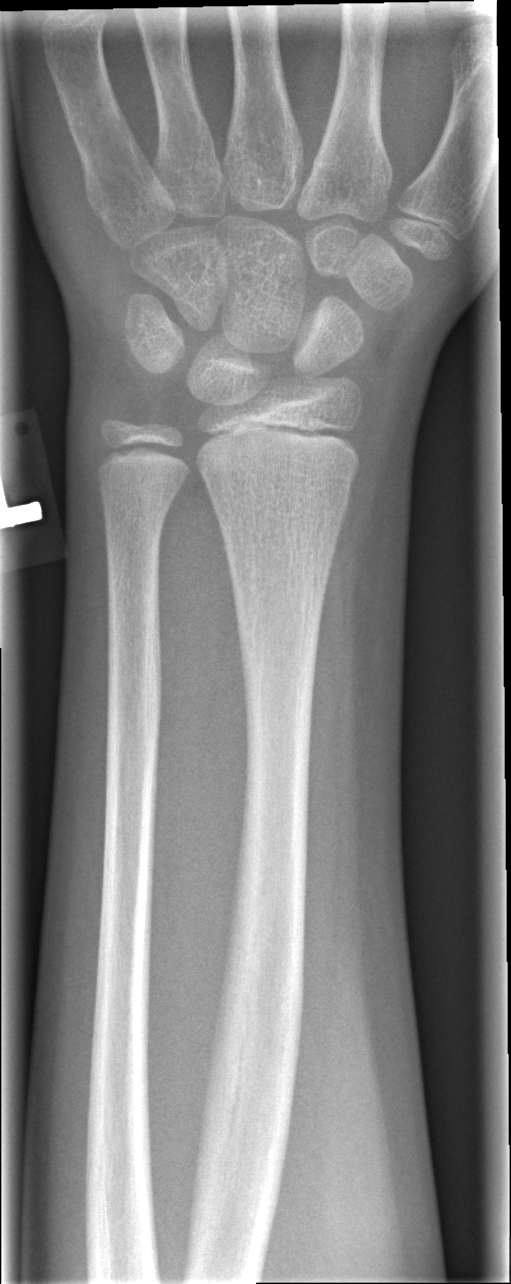

AP; left pediatric wrist radiograph; 8.4-year-old girl; presentation radiograph; acquired on Siemens:
One fracture at [209, 479, 356, 535].